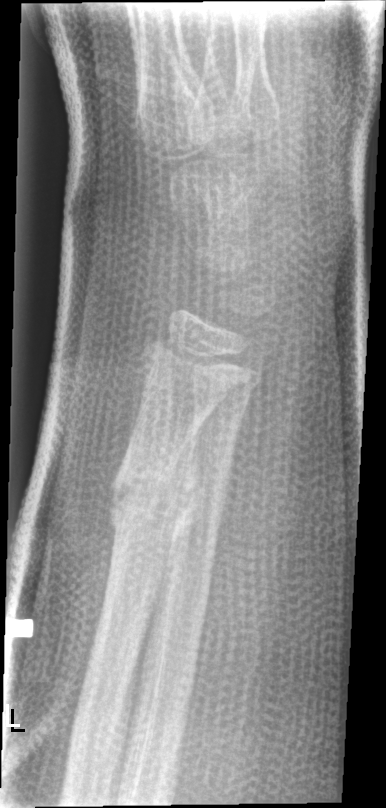
Left wrist pediatric wrist radiograph; lat view; age 5.2 y, girl; acquired on Siemens —
Fx — (left=106, top=448, right=199, bottom=547).
Periosteal thickening: (left=142, top=426, right=206, bottom=625).